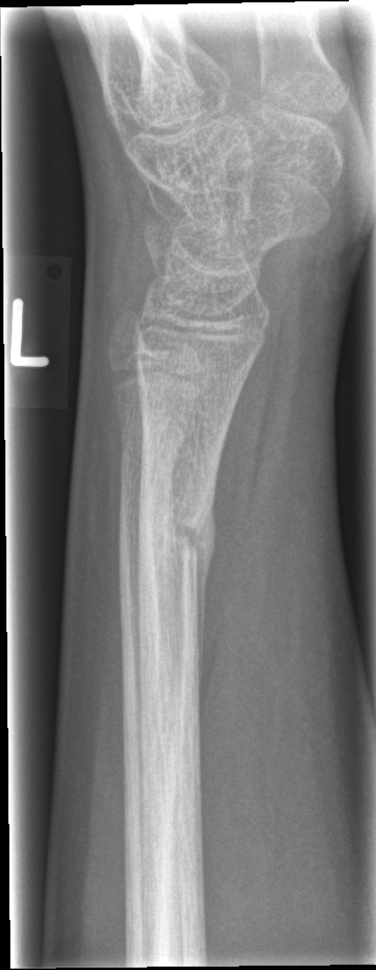
Left wrist radiograph; lateral view; 376x970:
(boxes as x1,y1,x2,y2 (top-left / bottom-right, pixel units))
osteopenia: present
AO classification: 23r-M/3.1; 23u-M/2.1
periosteal reaction: bbox(192, 488, 217, 695)
fracture: 1 @ bbox(134, 487, 221, 578)